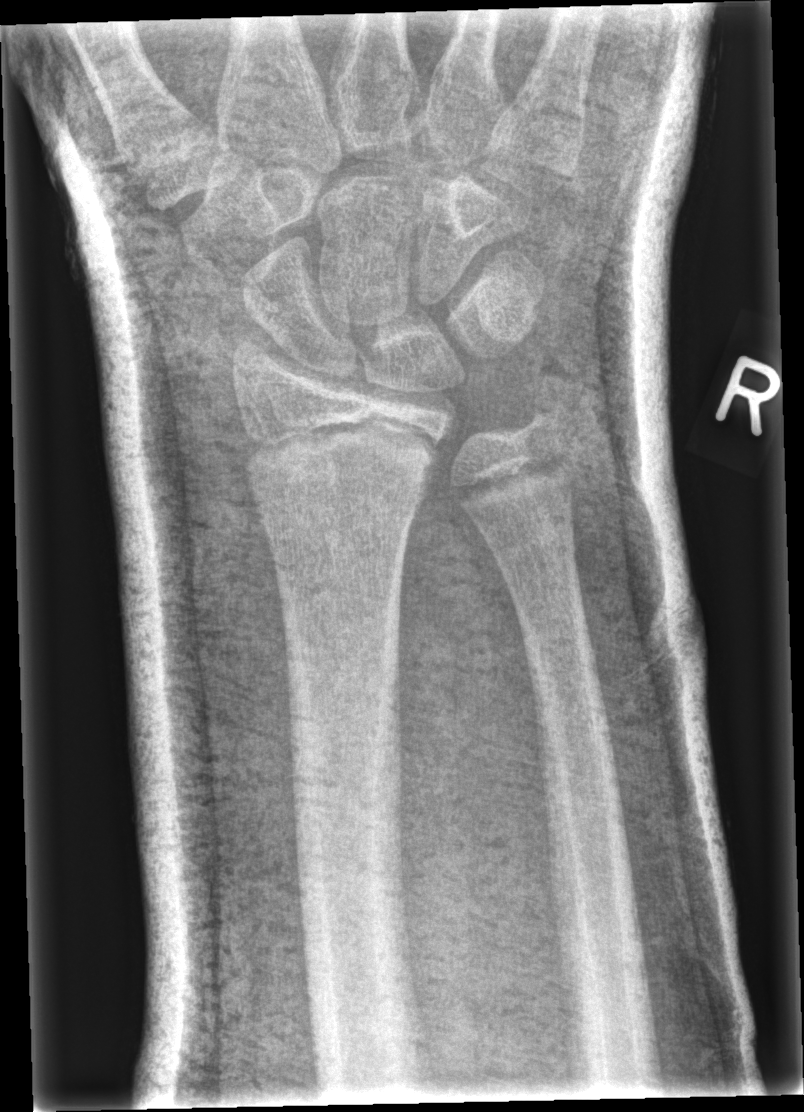

PA/AP; Rt wrist XR; cast present —
Q: Locate any fractures.
A: Fx present but not clearly seen in this view